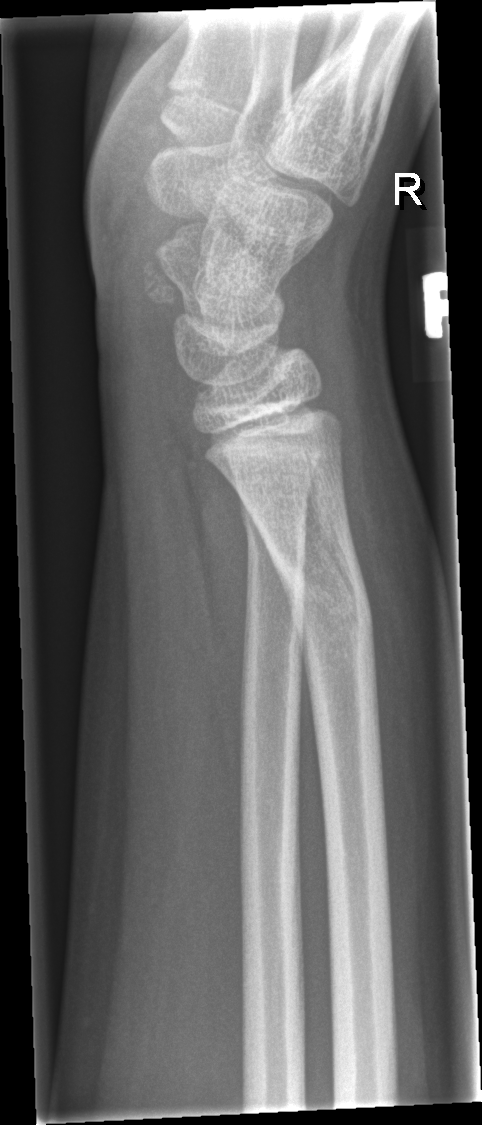 Lateral, Rt wrist plain film, 10.8-year-old male:
• Coordinates are [x1, y1, x2, y2] in image pixels.
• Fracture: [275, 552, 381, 664].
• AO/OTA classification: 23-M/2.1.